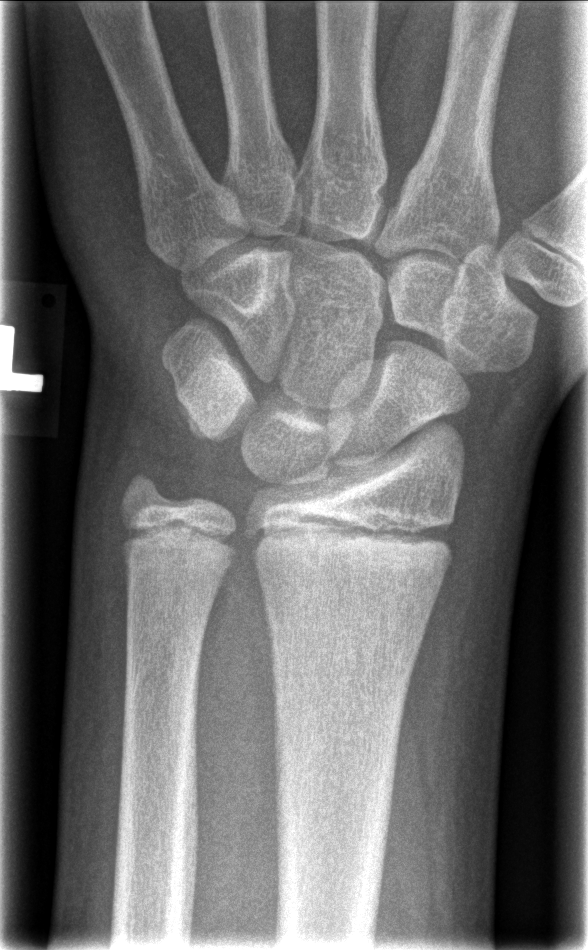 Frontal; left wrist radiograph; male, 13.8 yo; index exam:
Q: Is there a fracture?
A: No Fx annotated